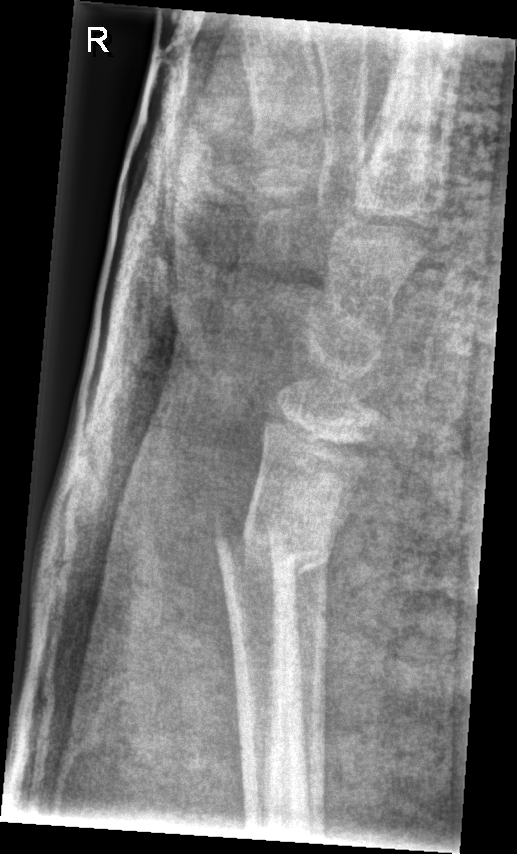
Lateral; right wrist XR; age 9.1 y, female; follow-up; acquired on Siemens; 517 x 854 px:
(coordinates are [x1, y1, x2, y2] in image pixels)
Fracture: (left=213, top=507, right=337, bottom=586)